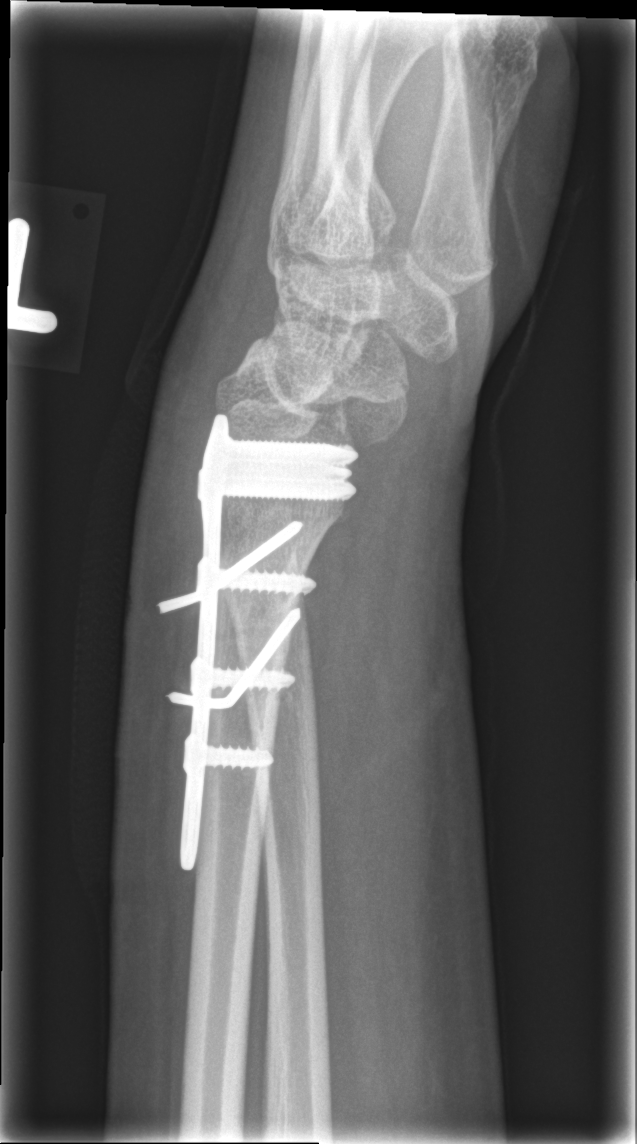
Left pediatric wrist radiograph; lat; follow-up; 637x1144.
Metal: bbox(149, 423, 360, 870). Fx present but not clearly seen in this view.